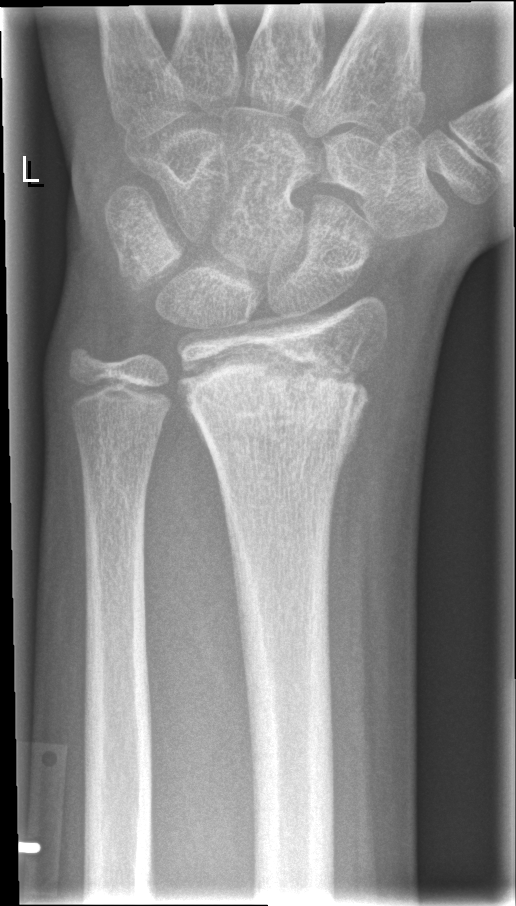
Posteroanterior projection, L wrist X-ray:
• Bounding boxes in image-pixel xyxy.
• One fracture at bbox(185, 347, 369, 457).